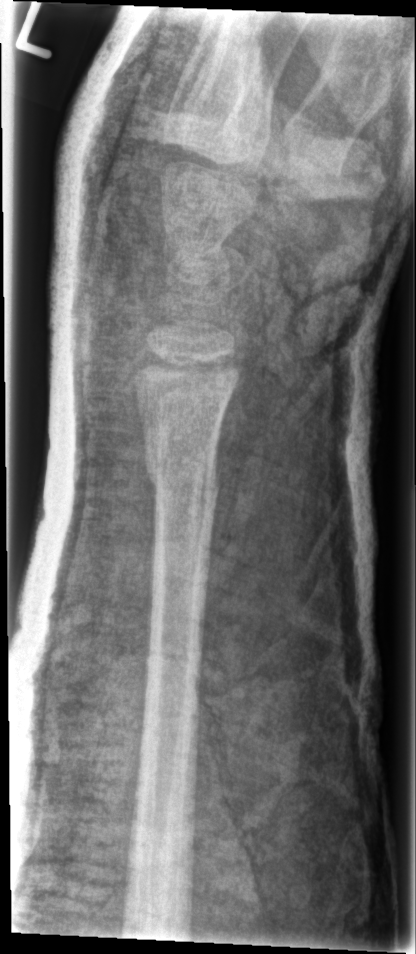

Lateral | left wrist radiograph | cast in situ | image 59.9 mm wide:
FINDINGS: AO/OTA classification: 23r-M/3.1. Fracture — <140,442>-<225,516>.